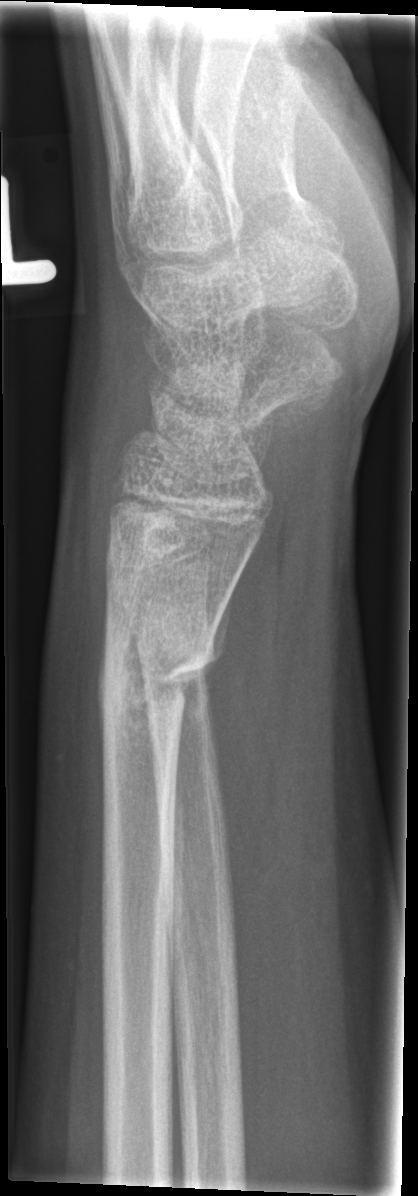 Lateral; left wrist XR; follow-up study; Siemens; image width 60.2 mm; image size 418x1196:
Bounding boxes in image-pixel xyxy.
AO code 23-M/3.1.
Bone fracture identified at <93,608>-<226,749>.